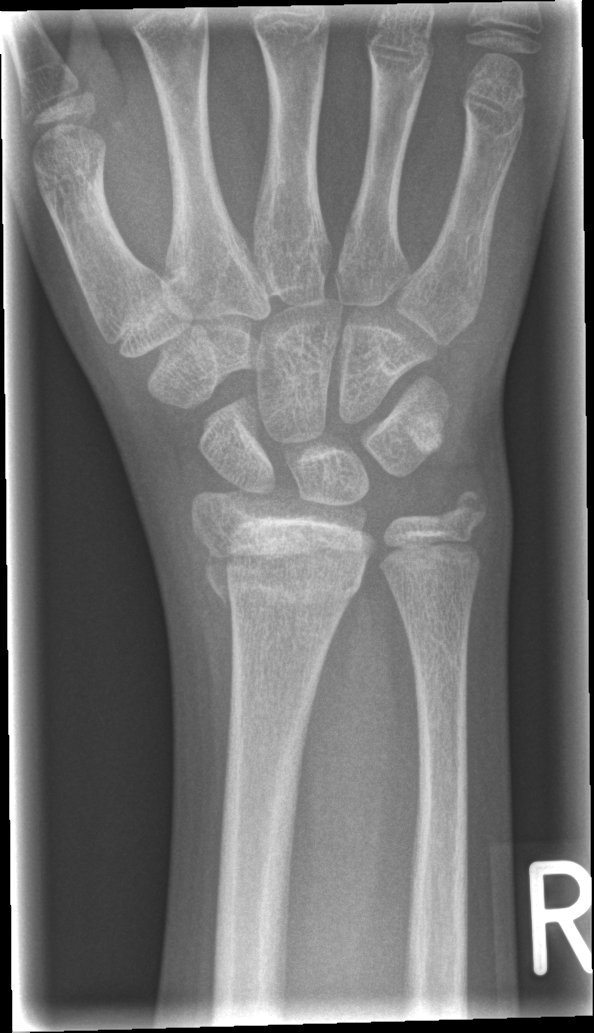

Frontal projection | right wrist plain film | pediatric patient (male, age 11.3) | presentation radiograph | 594x1033
Fracture classified AO/OTA 23r-E/2.1; 23u-E/7. Fracture: <187,513>-<376,606>, <439,477>-<495,544>.